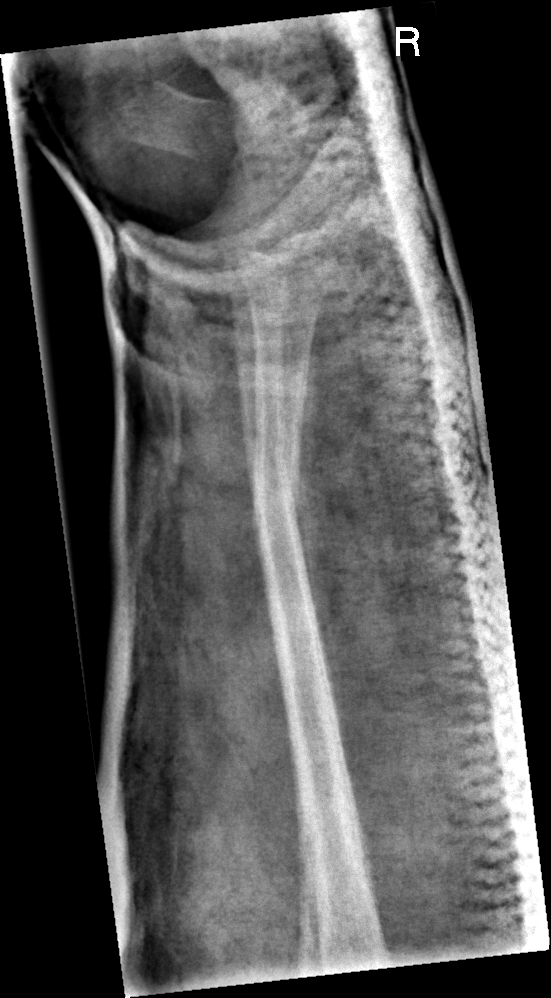
Right wrist XR; lat; 3.3y M; follow-up study; cast present
Q: Locate any fractures.
A: Fracture identified at 251 454 304 533